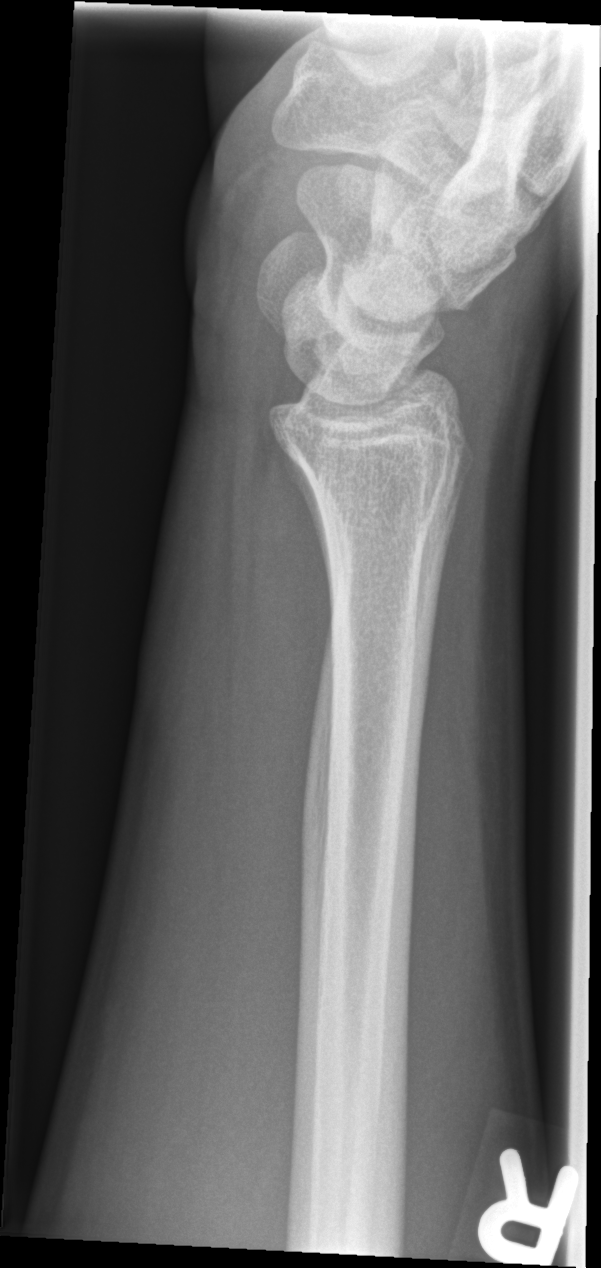

Rt wrist radiograph · lateral · acquired on Siemens.
Fracture = none labeled